PA/AP view, left wrist XR:
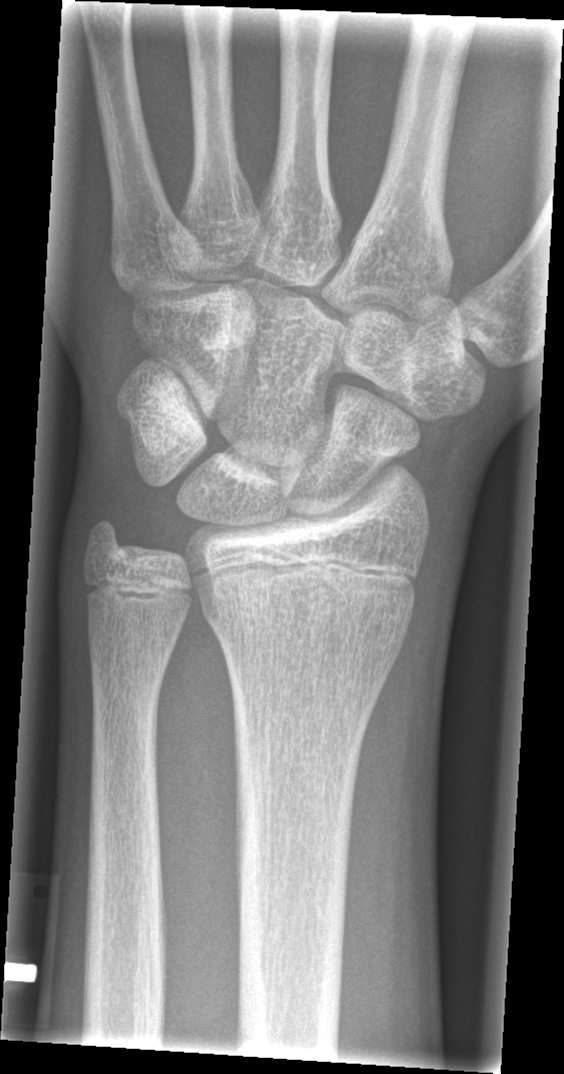
Findings: Bone fracture — (left=202, top=578, right=419, bottom=647).